Rt wrist plain film, PA projection, pediatric patient (boy, age 13.5), follow-up study, cast present.
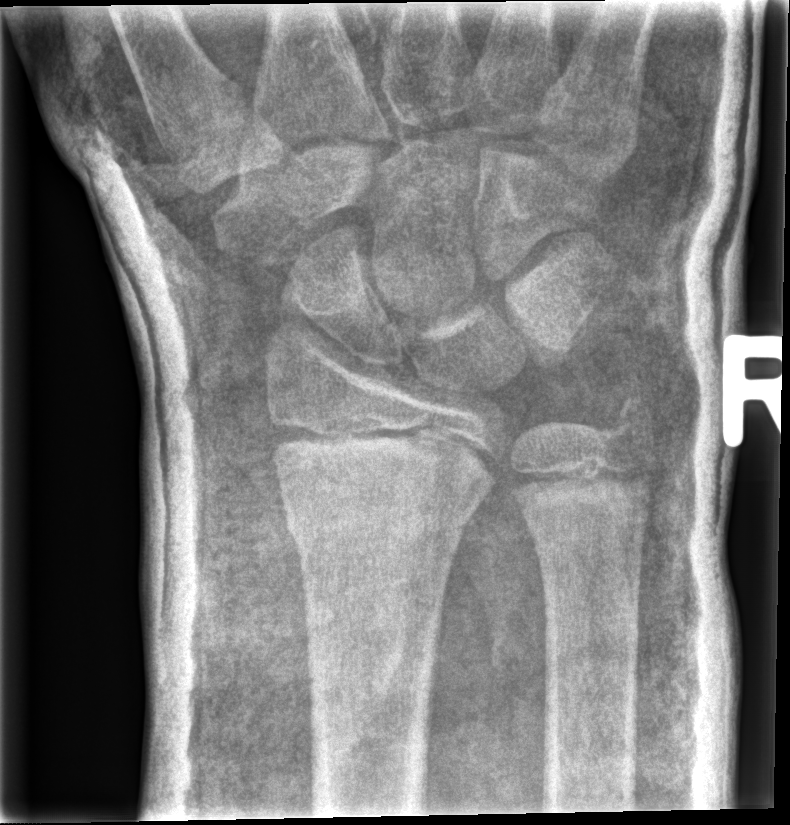
* AO code 23r-M/3.1; 23u-E/7.
* Fracture: 282,490,483,555
  595,378,661,454.